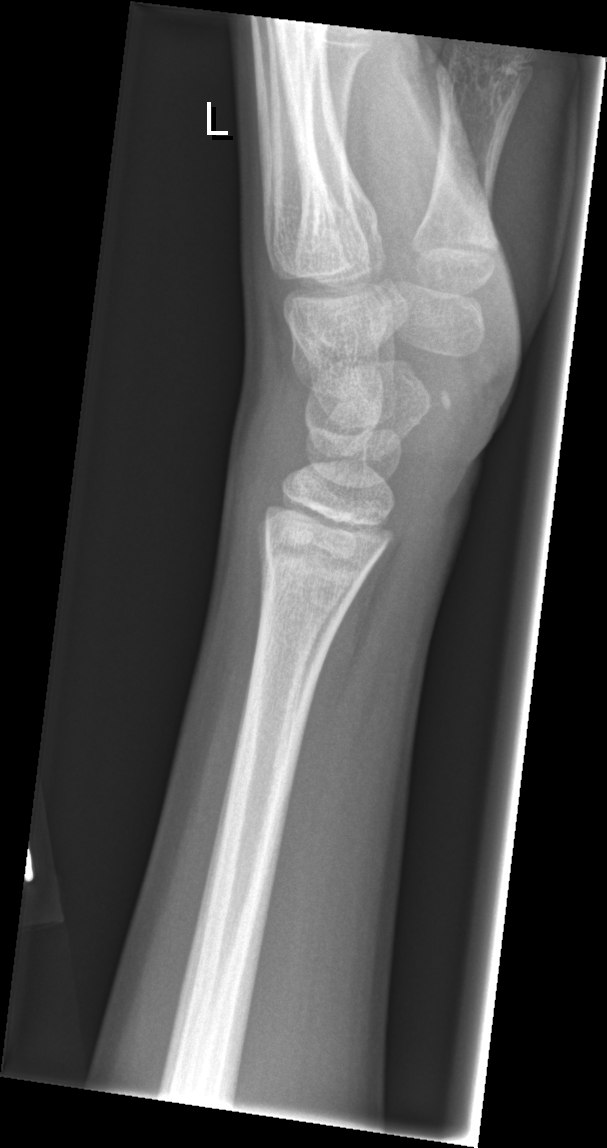

Left wrist radiograph · lat · initial study · image 87.4 mm wide.
• No fracture bounding box.